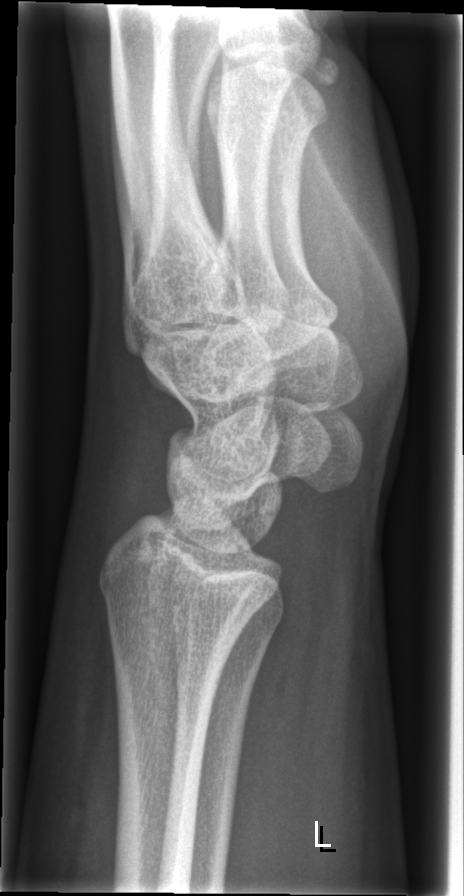

L wrist radiograph · lat view · 464 by 896 pixels —
No fracture labeled.